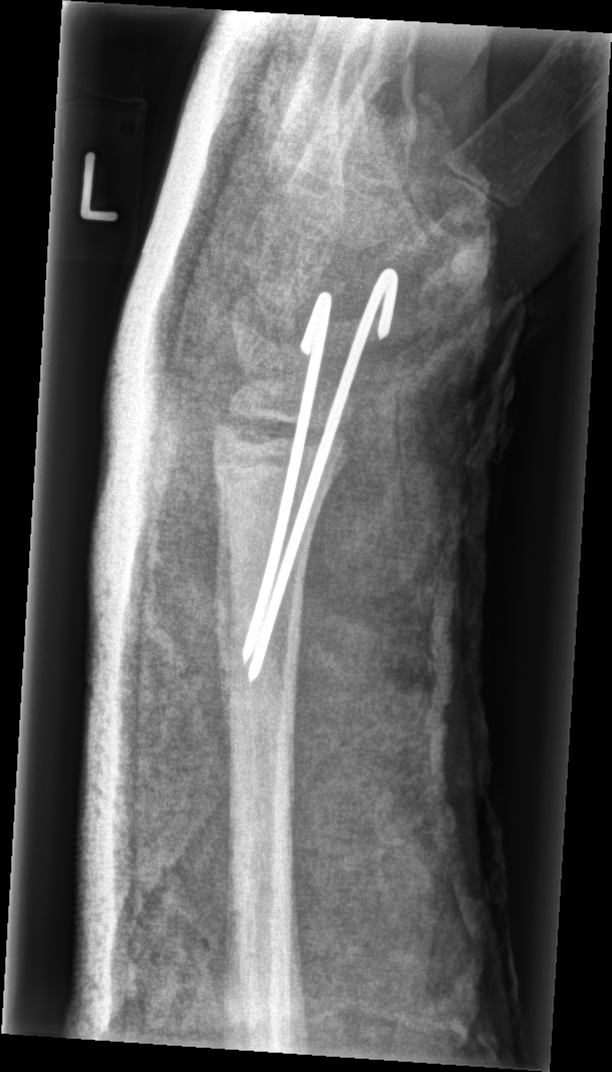 Left wrist XR; lat; boy, 11.6 yo; cast present:
Fracture: 2 @ (left=211, top=523, right=307, bottom=751); (left=204, top=409, right=352, bottom=500)
Hardware: 1 @ (left=239, top=266, right=399, bottom=684)